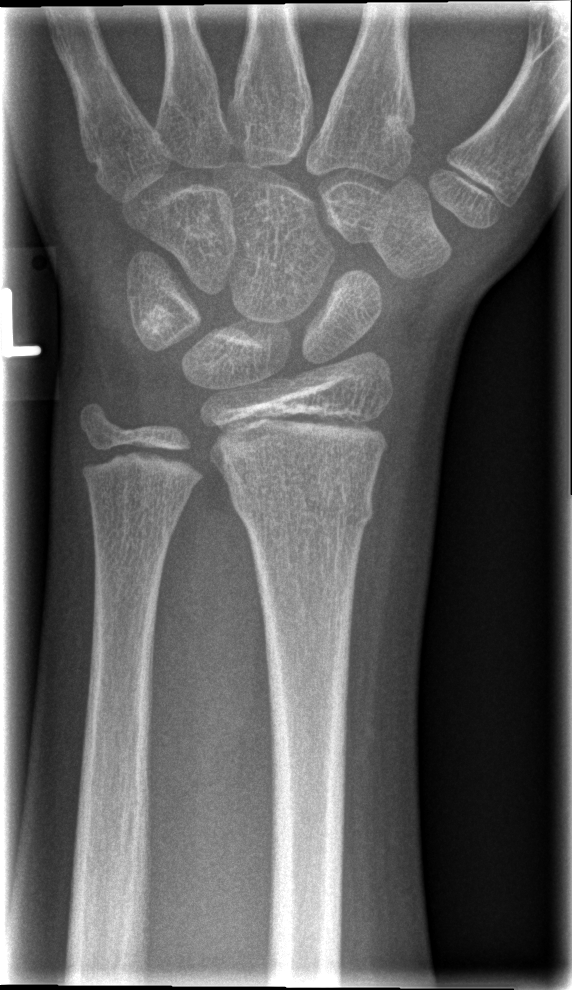

Left wrist radiograph; AP; 9.6-year-old male; 572x990 —
• Pixel coordinates, top-left origin, xyxy.
• Fracture: 225,473,377,535
  75,442,206,506.
• Fracture classified AO/OTA 23-M/2.1.